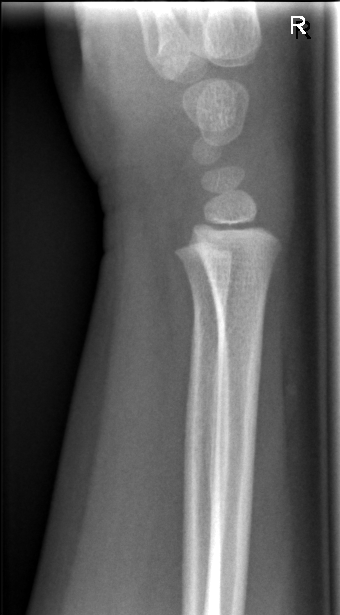
Lat view, R pediatric wrist radiograph, 4-year-old girl
Fracture: none labeled.